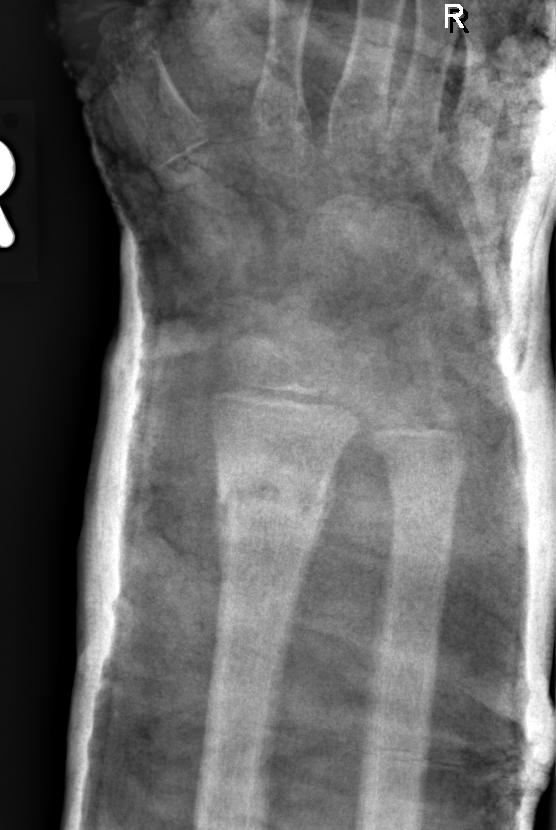 R plain radiograph of the wrist, PA/AP, age 3.9 y, boy, imaged through cast:
Findings: (boxes as x1,y1,x2,y2 (top-left / bottom-right, pixel units)) Two fractures at 210 452 333 547
  385 464 464 537. Fracture classified AO/OTA 23r-M/3.1; 23u-M/2.1.